Lat, right wrist X-ray, 16.2y M:
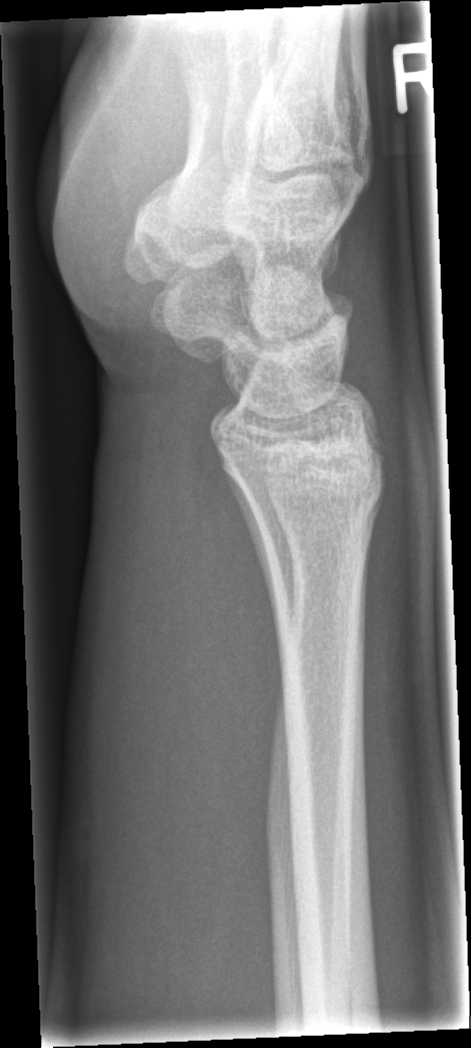
Pronator sign — (161, 411, 278, 839).
Fx: (246, 472, 392, 564).
AO code 23r-M/2.1.